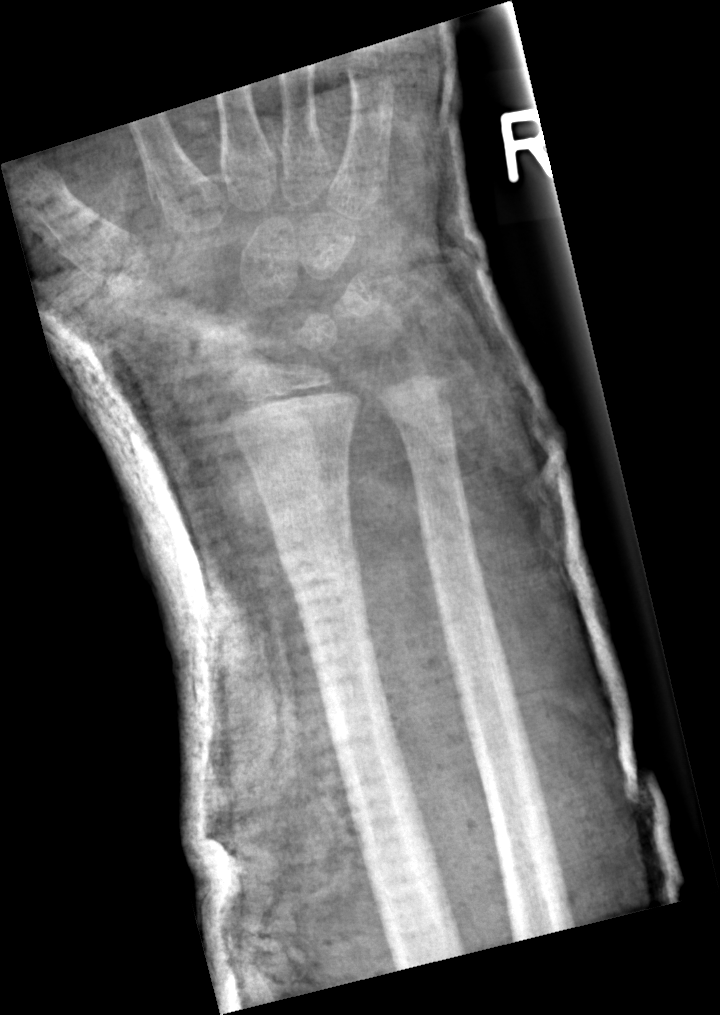 Posteroanterior view | right wrist radiograph | 4-year-old girl | follow-up | cast in situ | image width 103.7 mm | 720 x 1015 px.
FINDINGS: (coordinates are [x1, y1, x2, y2] in image pixels) Fracture — (left=273, top=533, right=365, bottom=601). AO/OTA classification: 23-M/3.1.